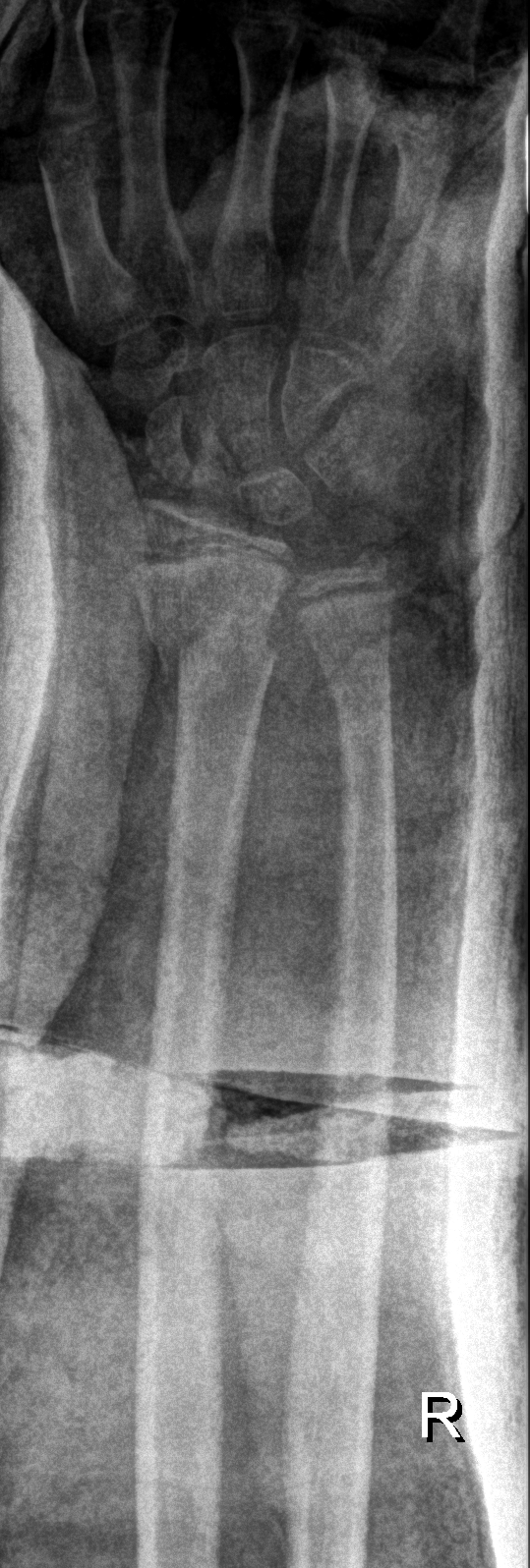 Right wrist plain film; posteroanterior view; in cast; image width 77.6 mm:
{"_coords": "bounding boxes in image-pixel xyxy", "ao": "23r-M/3.1; 23u-M/2.1; 23u-E/7", "fracture": "3 @ bbox(134, 597, 284, 697), bbox(323, 648, 398, 720), bbox(335, 532, 401, 589)"}